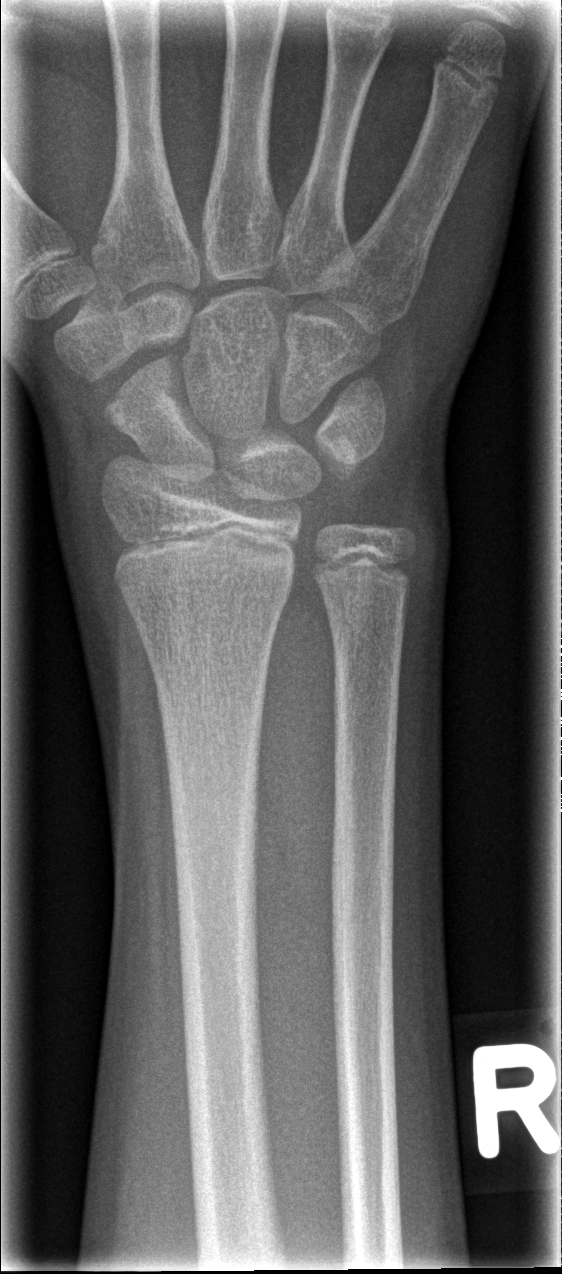 PA/AP view | R pediatric wrist radiograph | equivocal findings | Siemens —
{
  "fracture": "none labeled"
}